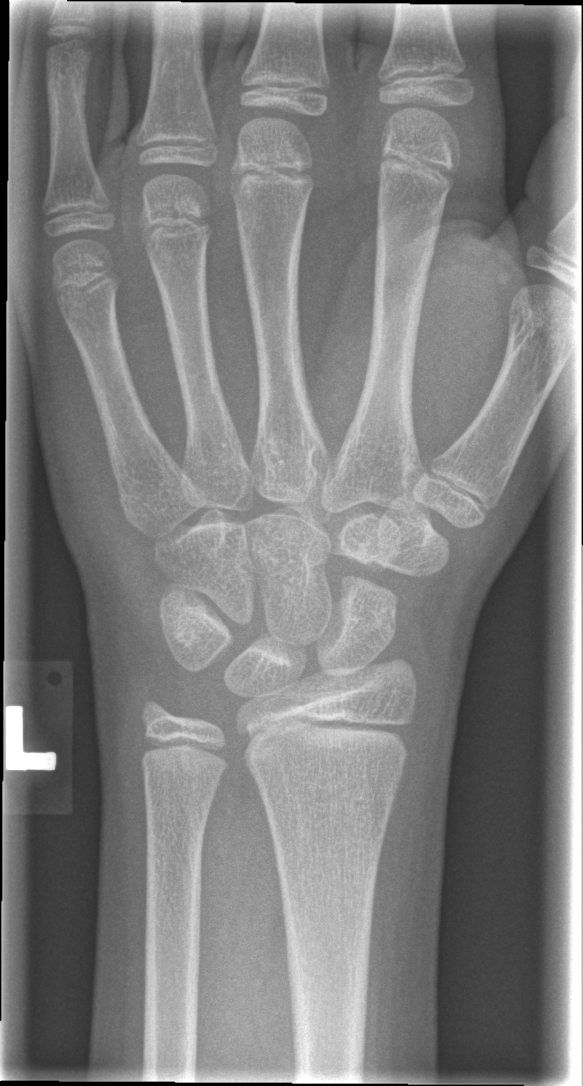

Posteroanterior projection; L plain radiograph of the wrist —
Q: Fracture present?
A: Fracture: none labeled